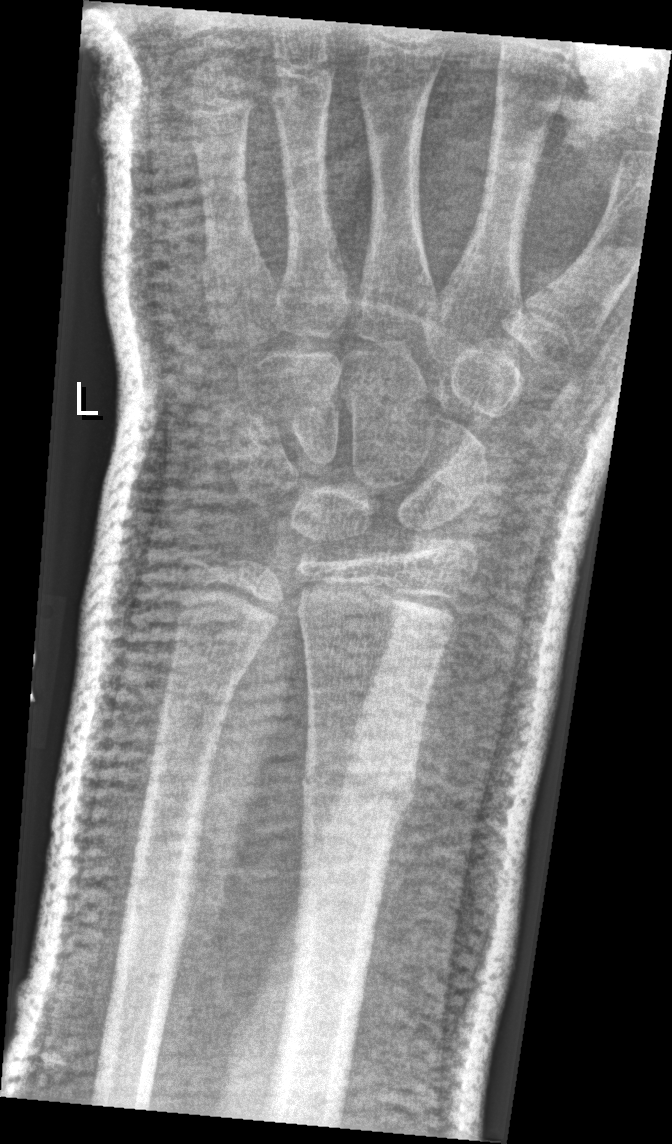 Frontal · Lt wrist X-ray · subsequent exam · detector: Siemens · image width 96.8 mm:
(coordinates are [x1, y1, x2, y2] in image pixels)
fracture = 1 @ <294,733>-<423,840>
AO classification = 23r-M/3.1; 23u-M/2.1